Lateral | L pediatric wrist radiograph | 5.2-year-old girl | subsequent exam | image width 67.1 mm:

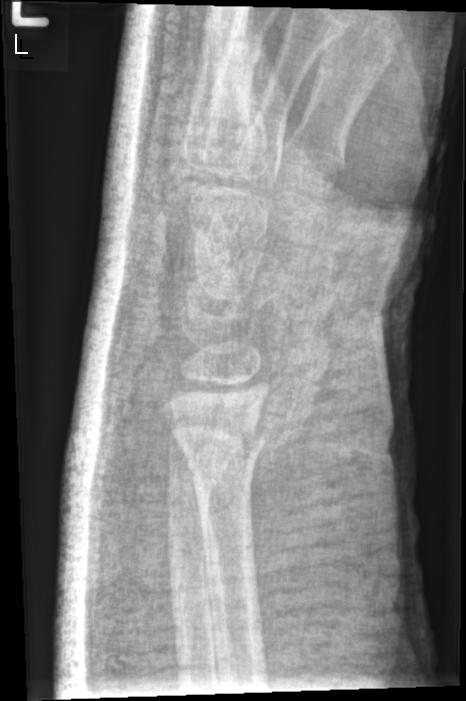

Bone fracture identified at (172, 406, 276, 477). AO code 23-M/3.1.